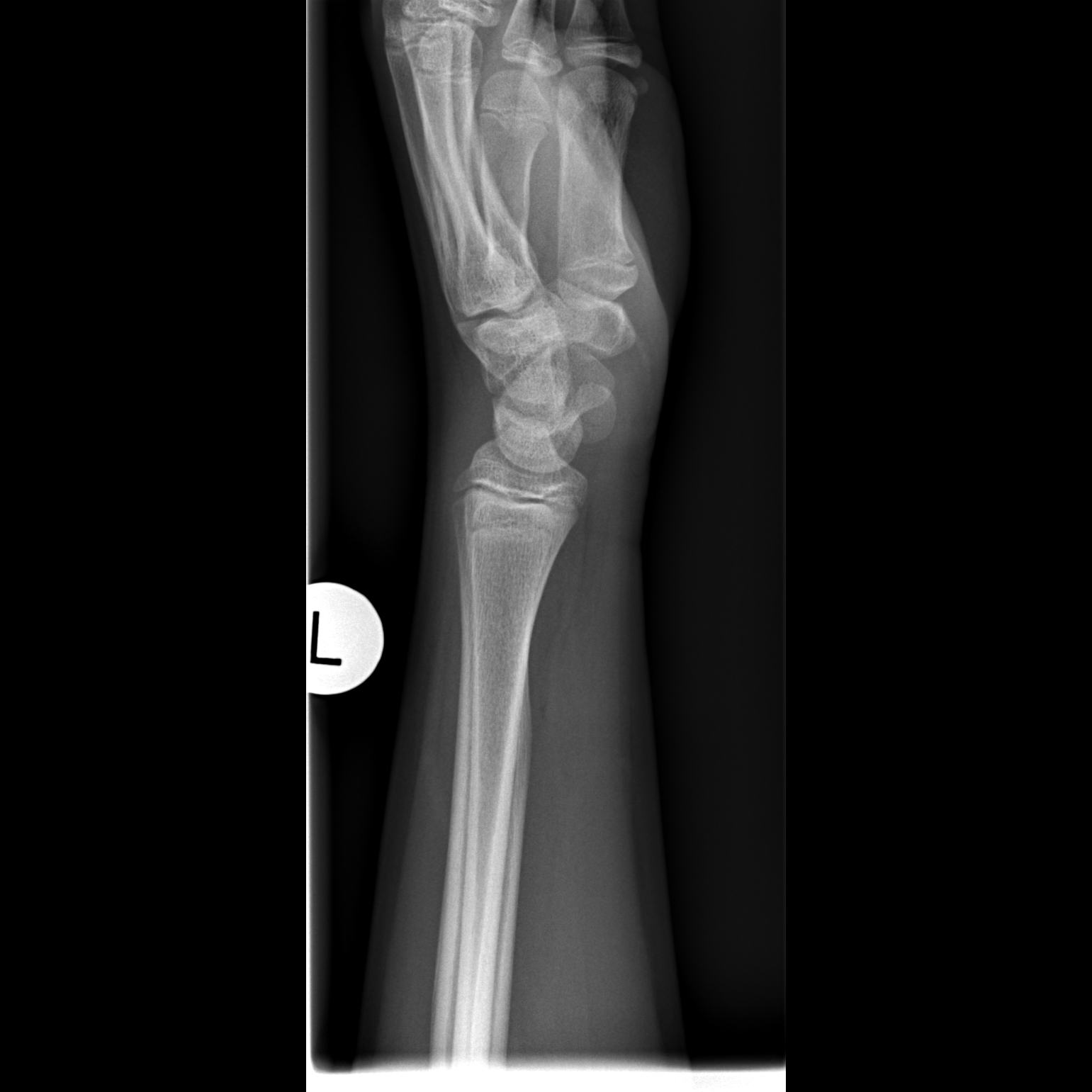

Lat view · left wrist plain film · female, 13.9 yo · presentation radiograph · 1092 by 1092 pixels:
Q: Locate any fractures.
A: No Fx annotated